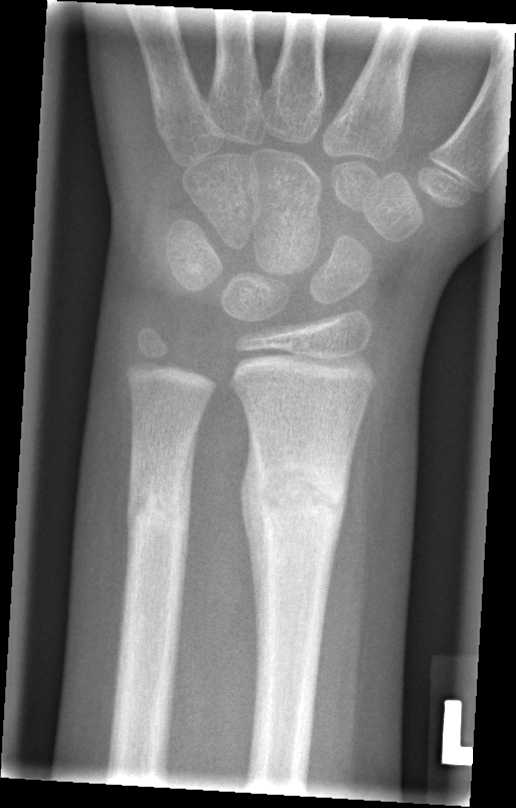

Posteroanterior; Lt pediatric wrist radiograph; girl, 6.2 yo
Fracture classified AO/OTA 23-M/3.1. Bone fracture: bbox(237, 452, 353, 533) bbox(123, 475, 193, 538). Periosteal new bone — bbox(238, 424, 270, 682).